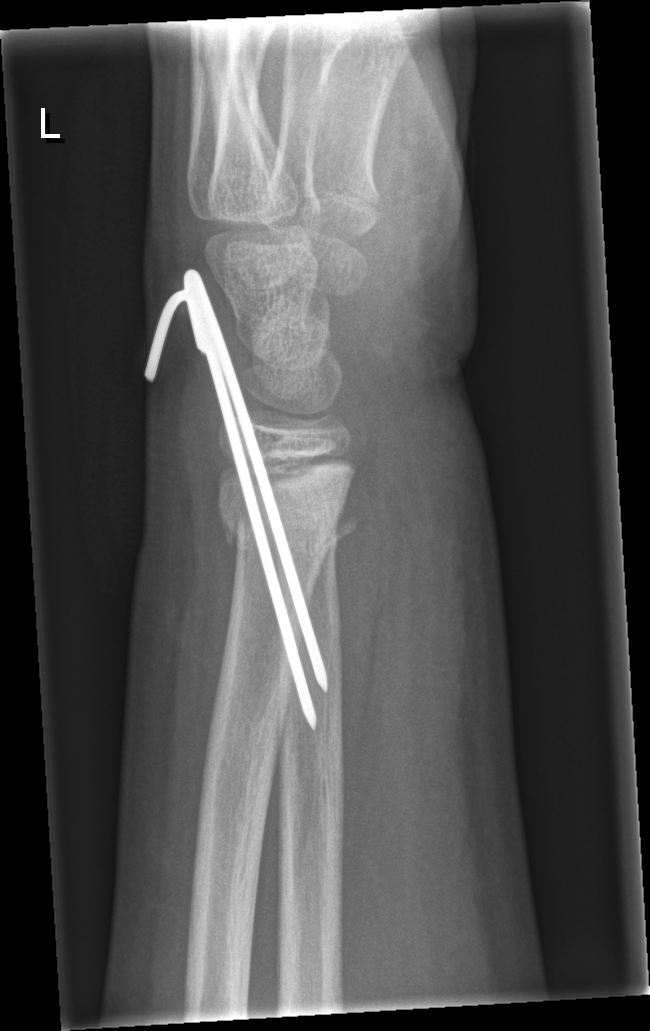 Lateral | Lt wrist X-ray | 11.1-year-old male | 650x1031 —
(boxes as x1,y1,x2,y2 (top-left / bottom-right, pixel units))
Metallic implant = 1 @ [145, 267, 331, 734]
Bone fracture = [218, 497, 365, 565]